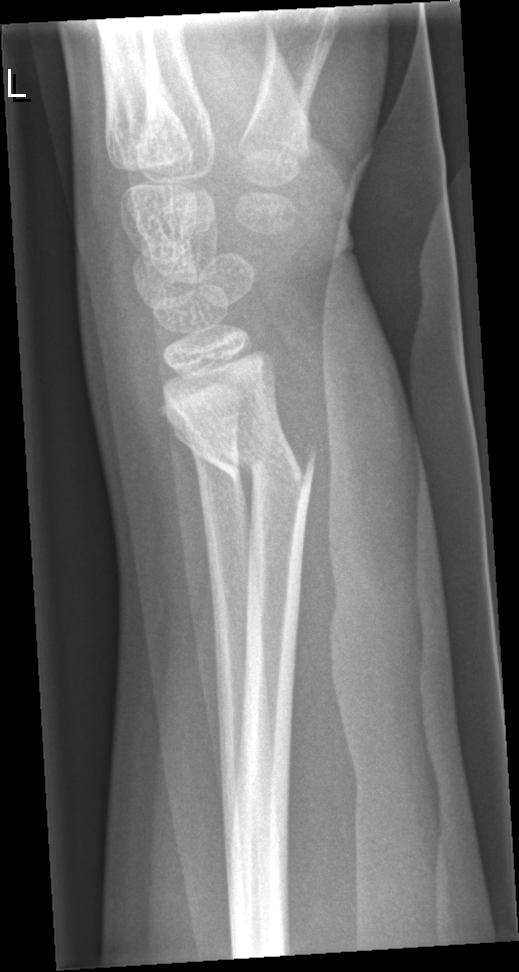

Lt pediatric wrist radiograph | lateral view | age 6.6 y, girl | initial study
* Bone fracture — <209,425>-<320,487>.